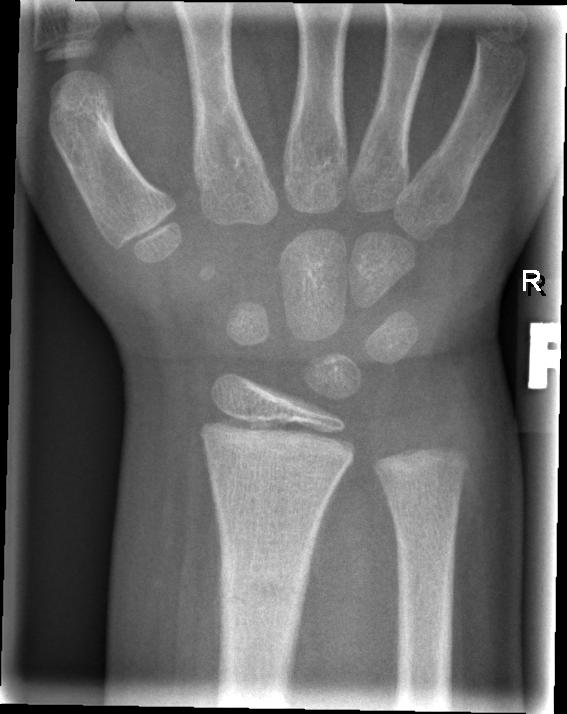
Right wrist XR · frontal view.
- Fx — <215,555>-<311,627>.
- Fracture classified AO/OTA 23r-M/3.1.